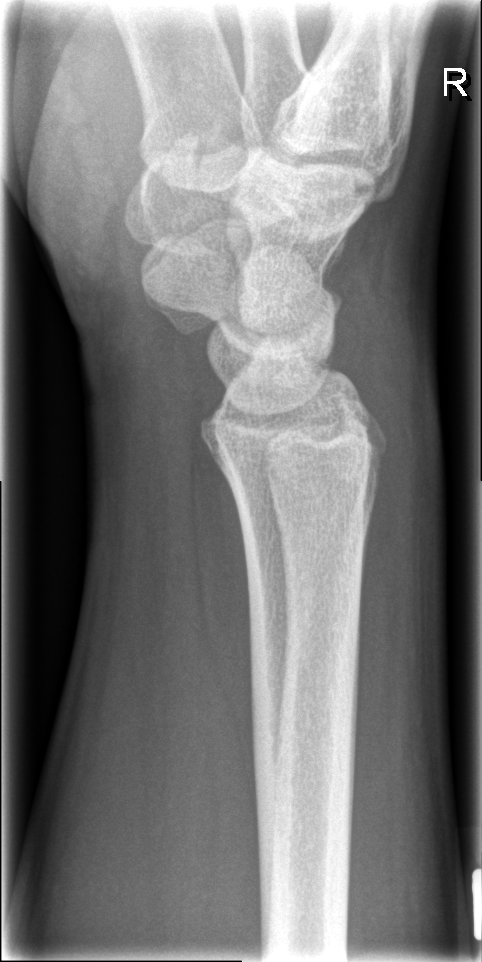 Lateral, right wrist XR, age 16.2 y, male
Q: Locate any fractures.
A: No Fx annotated